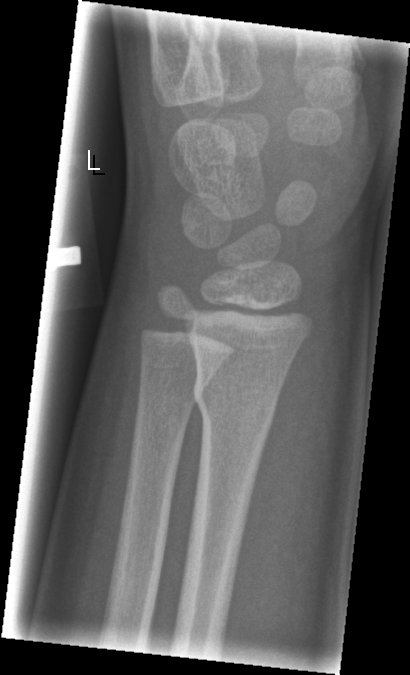
Left wrist radiograph; lat
(coordinates are [x1, y1, x2, y2] in image pixels)
AO classification: 23-M/2.1
Bone fracture: 1 @ [191, 368, 280, 438]